PA/AP view, right wrist radiograph, imaged through cast, 952x952:
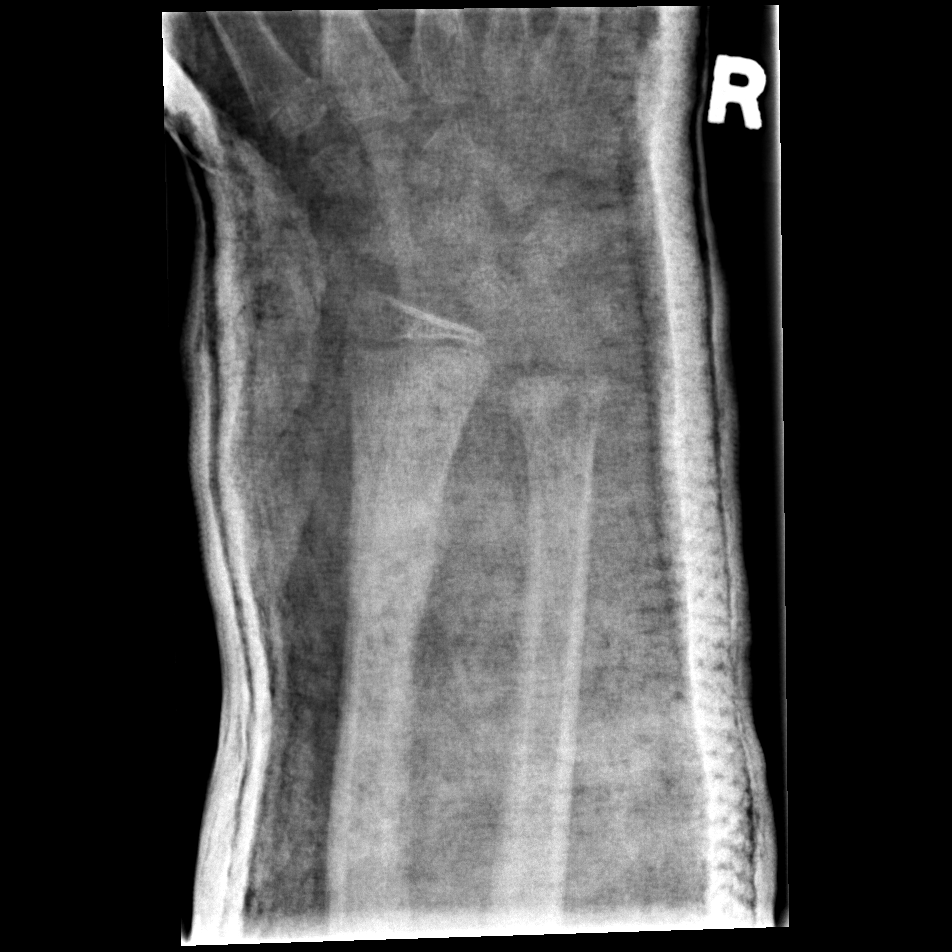 (pixel coordinates, top-left origin, xyxy)
Fx: <332,491>-<451,620>